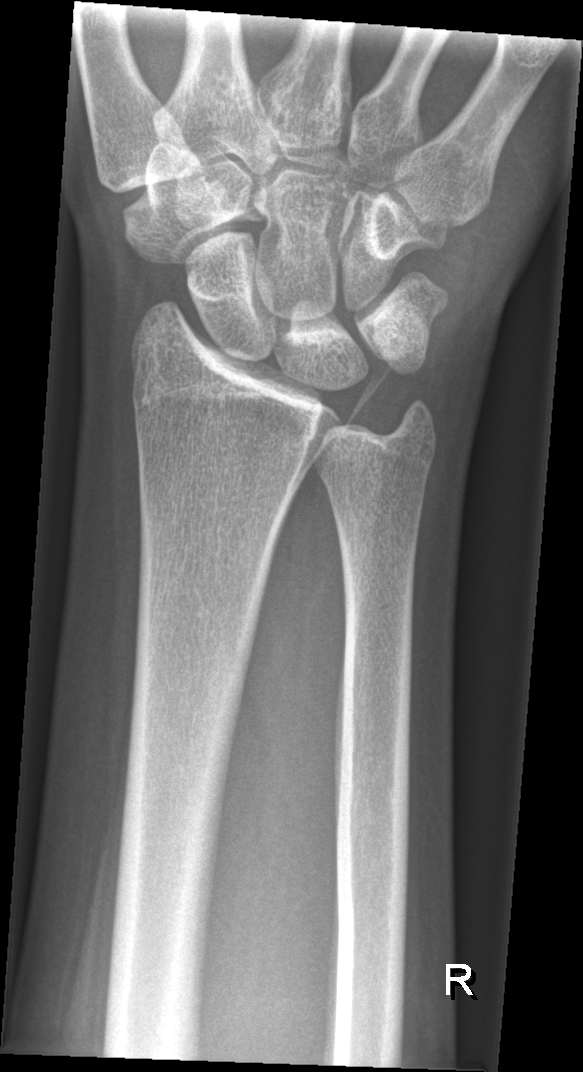 Rt wrist plain film, AP view, female, 16 yo.
fracture = none labeled